Frontal view, right wrist XR. 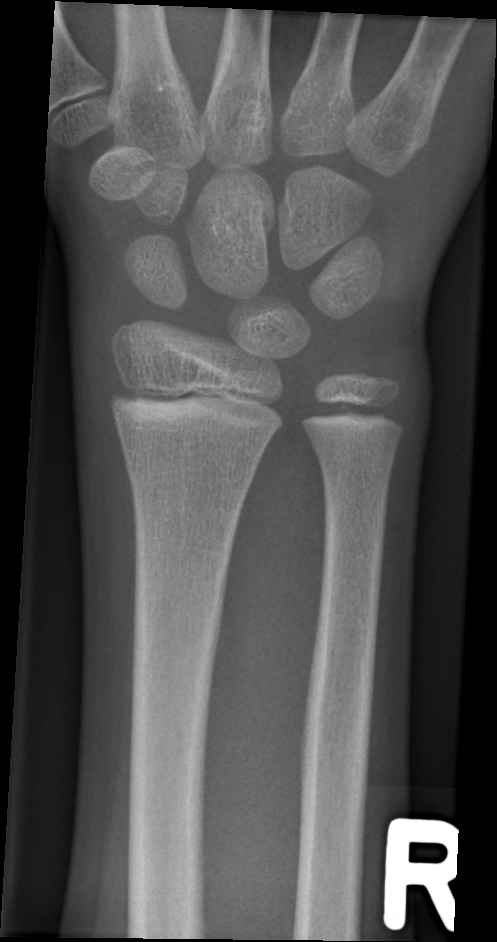
Fracture classified AO/OTA 23r-M/2.1. One Fx at (120, 442, 262, 503).